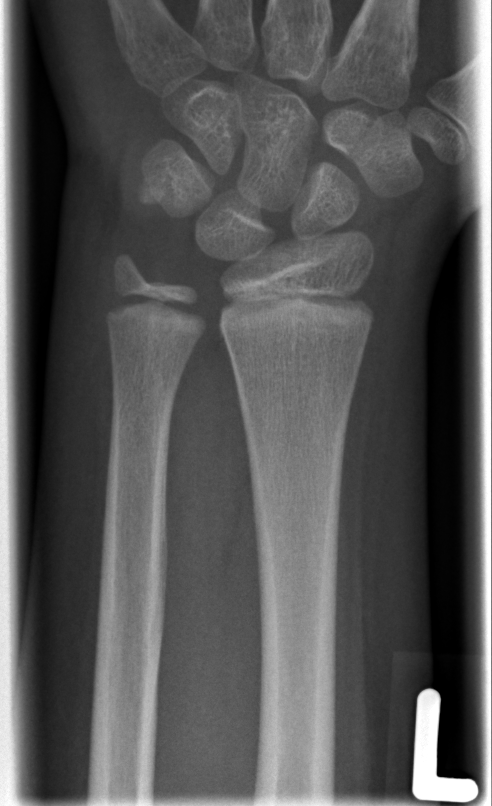 Left wrist X-ray; AP projection; 8.6-year-old female —
FINDINGS — No Fx annotated.